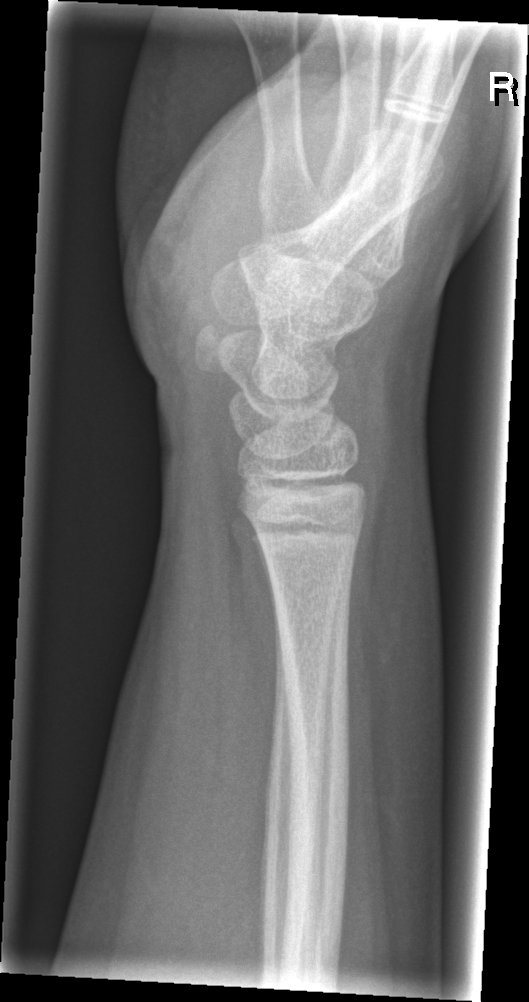

Lateral · right wrist plain film · presentation radiograph · acquired on Siemens · image width 76.2 mm —
{"fracture": "none labeled"}